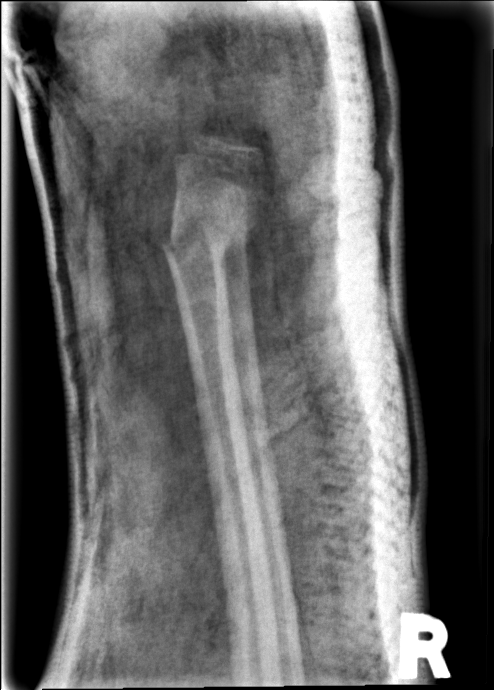
Right wrist radiograph · lat projection · in cast
Boxes as x1,y1,x2,y2 (top-left / bottom-right, pixel units).
One fracture at (left=163, top=219, right=248, bottom=289).
AO/OTA classification: 23r-M/3.1; 23u-M/2.1.